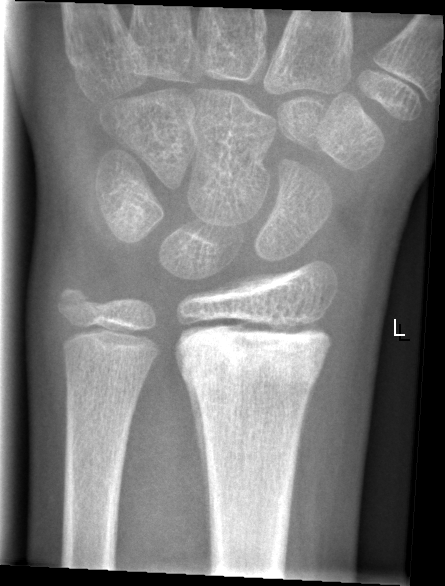 PA projection; Lt wrist X-ray; pediatric patient (male, age 8.9) —
(bounding boxes in image-pixel xyxy)
AO classification = 23r-E/2.1; 23u-E/7
Bone fracture = 176 307 333 402 | 52 281 107 322
Osteopenia = present
Periosteal new bone = 1 @ 176 347 211 562